PA, left pediatric wrist radiograph, pediatric patient (boy, age 7.9)
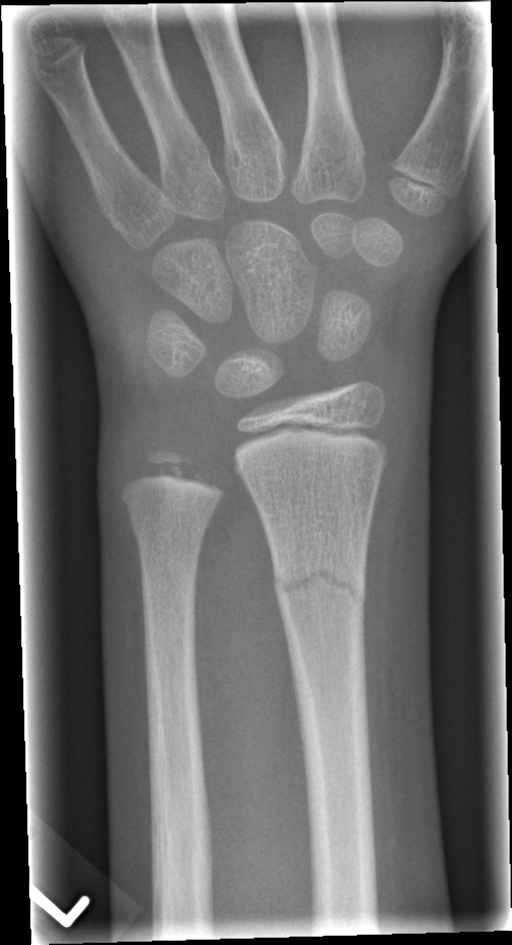 Pixel coordinates, top-left origin, xyxy.
Fractures — <270,548>-<369,620>; <122,490>-<212,546>.